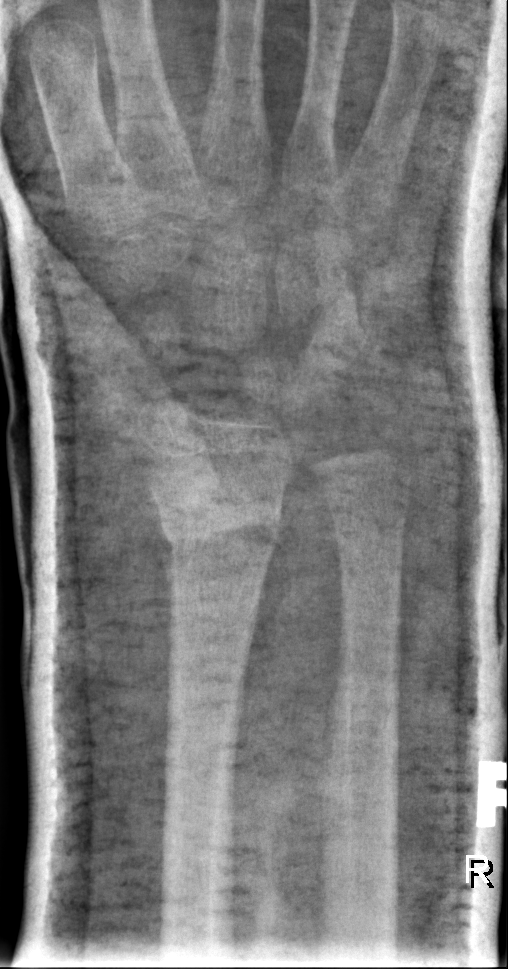

AP projection · Rt wrist radiograph · male, 6.8 yo · cast in situ —
Fracture — (154, 488, 285, 566). AO/OTA classification: 23r-M/3.1.